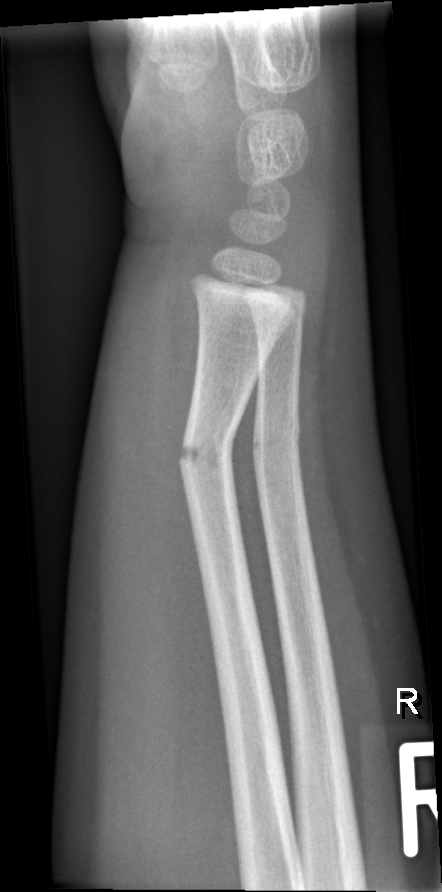
Lat · right wrist XR · detector: Siemens
FINDINGS: Fracture classified AO/OTA 23-M/3.1. Fracture identified at [174, 421, 239, 483], [250, 414, 304, 458].